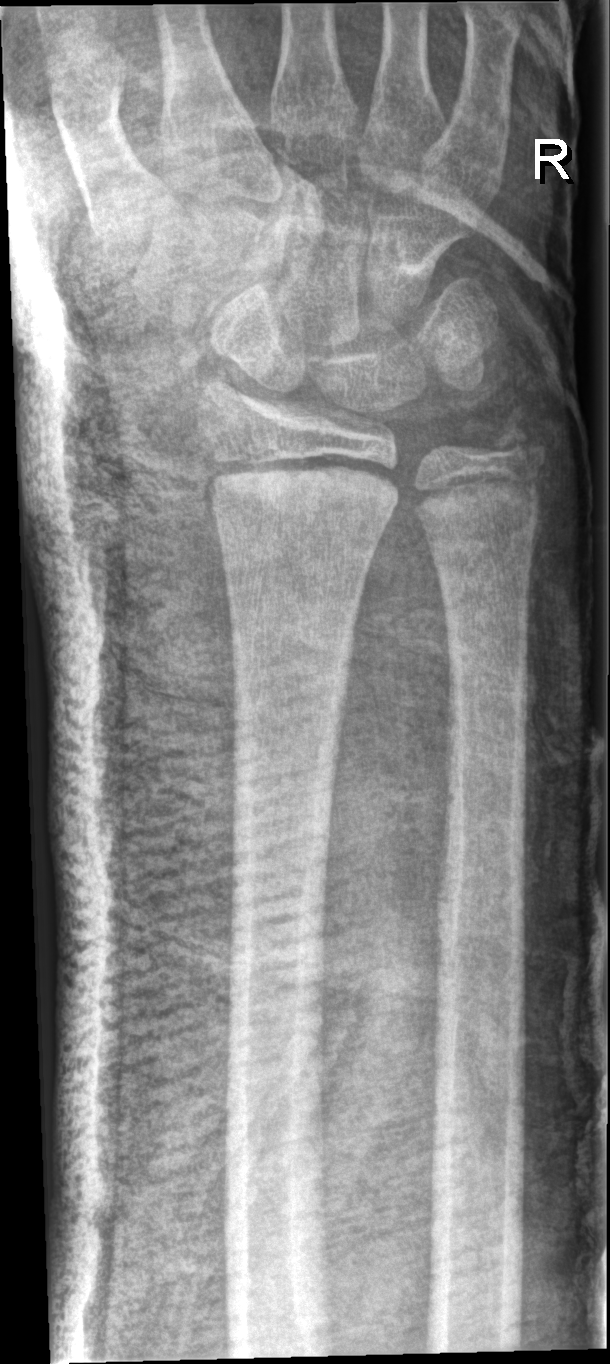
Rt wrist XR | frontal | 13.3y M | cast present
Two fractures at [x1=203, y1=446, x2=403, y2=529], [x1=484, y1=413, x2=548, y2=482]. AO/OTA classification: 23r-E/2.1; 23u-E/7.